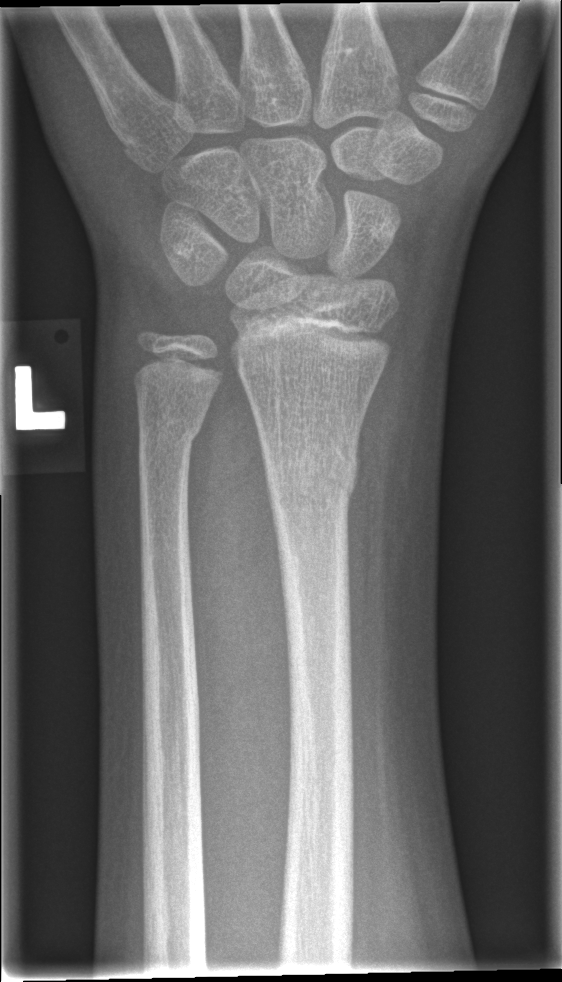
Lt pediatric wrist radiograph | PA/AP | 11y M | presentation radiograph | detector: Siemens | image width 80.9 mm.
FINDINGS — (boxes as x1,y1,x2,y2 (top-left / bottom-right, pixel units)) Bone fractures — (left=257, top=422, right=363, bottom=511), (left=133, top=400, right=205, bottom=458). Fracture classified AO/OTA 23r-M/3.1; 23u-M/2.1.